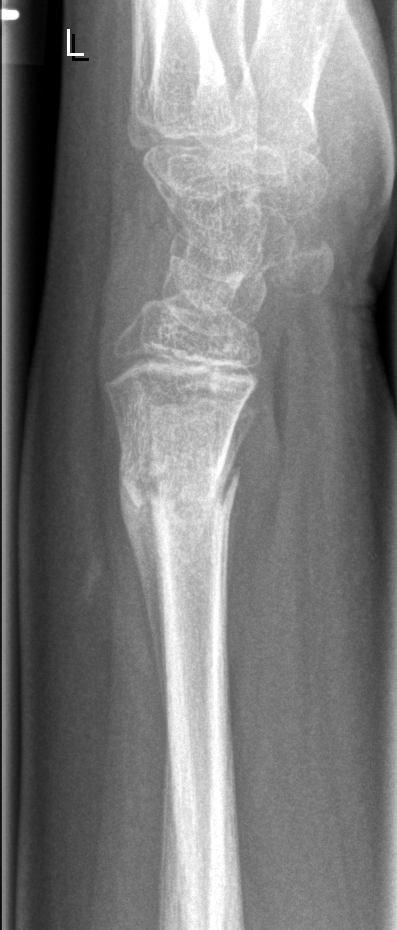

Lat view, L wrist radiograph, 9.7-year-old boy, subsequent exam, 397x930
Boxes as x1,y1,x2,y2 (top-left / bottom-right, pixel units).
Reduced bone mineral density.
Fx identified at 114 444 243 530.
AO code 23r-M/3.1; 23u-M/2.1.
Periosteal thickening: 117 452 167 721 | 221 467 240 652.